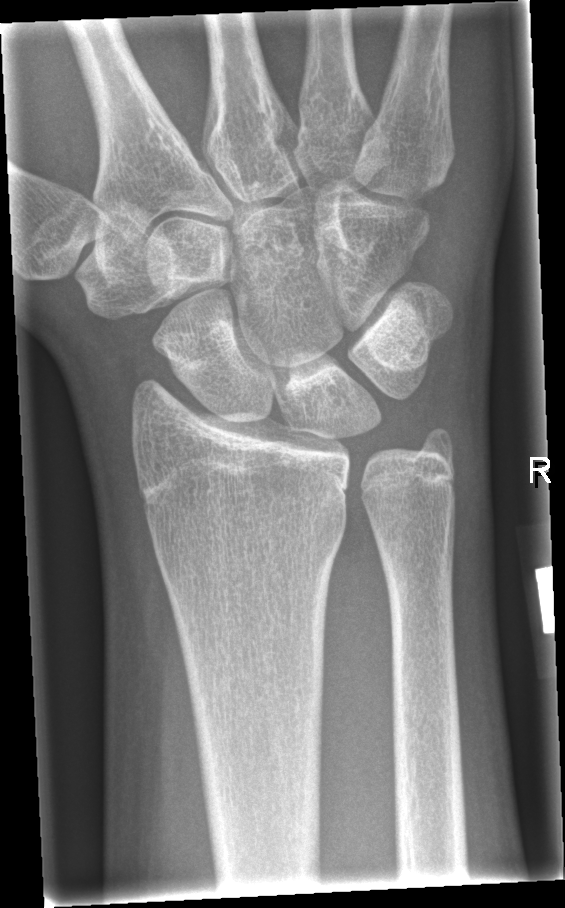

Rt wrist radiograph · posteroanterior projection.
Q: Any fracture seen?
A: No fracture labeled